Lateral, left wrist XR. 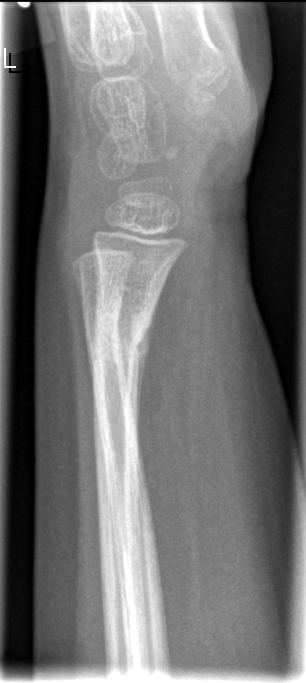 Boxes as x1,y1,x2,y2 (top-left / bottom-right, pixel units).
Fracture — [83, 301, 157, 387].
One periosteal new bone at [131, 284, 165, 453].
AO code 23r-M/3.1; 23u-M/2.1.
Osteopenic.